Right wrist pediatric wrist radiograph · frontal projection · imaged through cast · Siemens
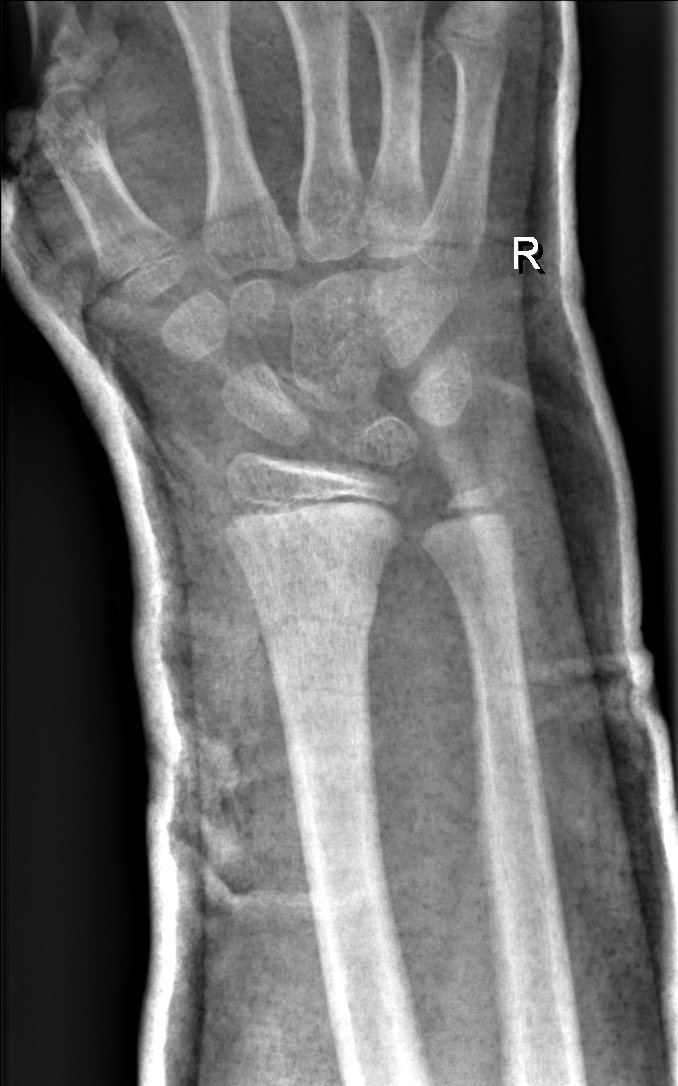 AO code: 23r-M/2.1
Fx: 1 @ 255,579,382,643